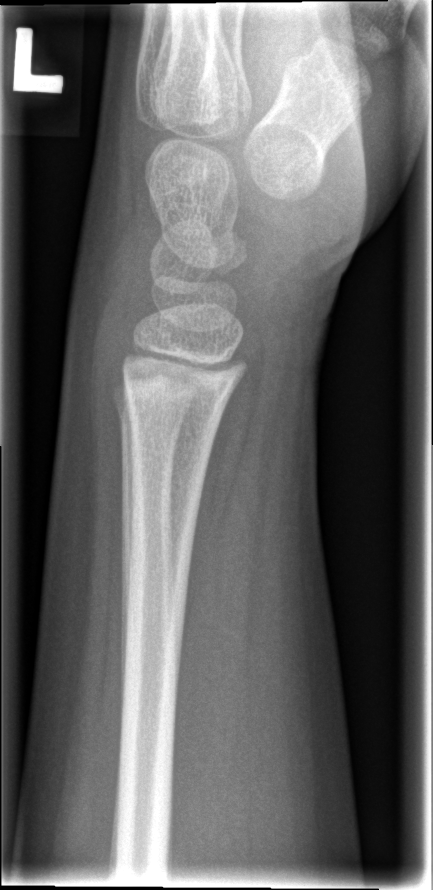 Lateral, L wrist radiograph, 62.4 mm image width:
Fx: none.